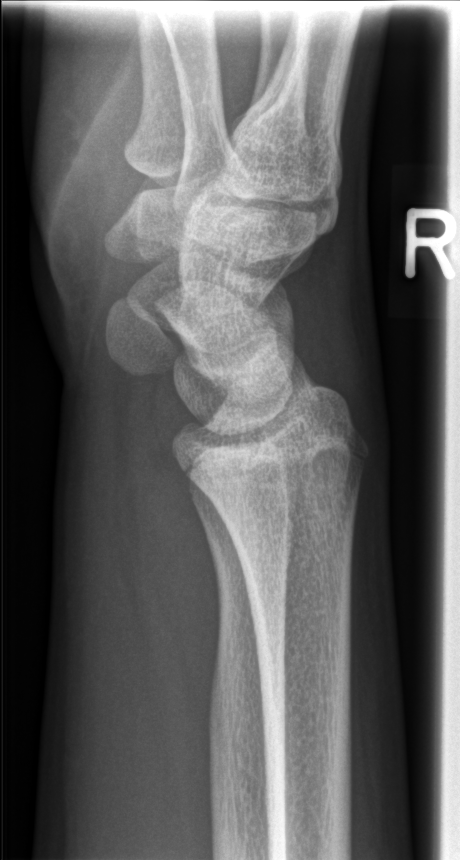 Lat; right plain radiograph of the wrist; 16.5-year-old girl; Siemens
Fracture: none labeled